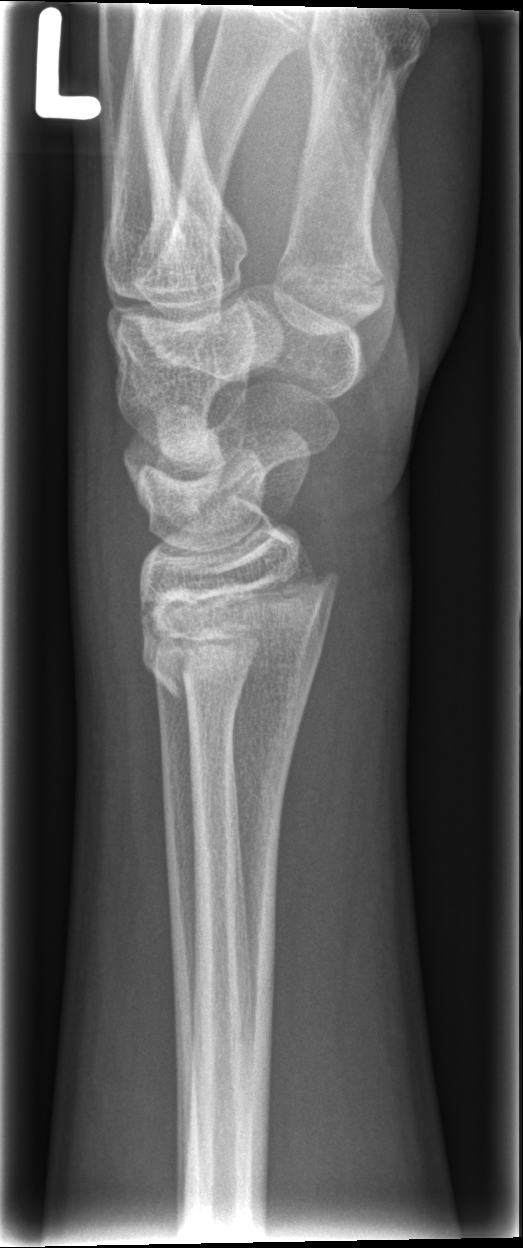

Left wrist XR · lat view · male, 14.7 yo —
Findings: (boxes as x1,y1,x2,y2 (top-left / bottom-right, pixel units)) Fracture — (131, 572, 342, 712). AO code 23r-E/2.1; 23u-E/7.